Right wrist XR · AP projection · image size 528x938

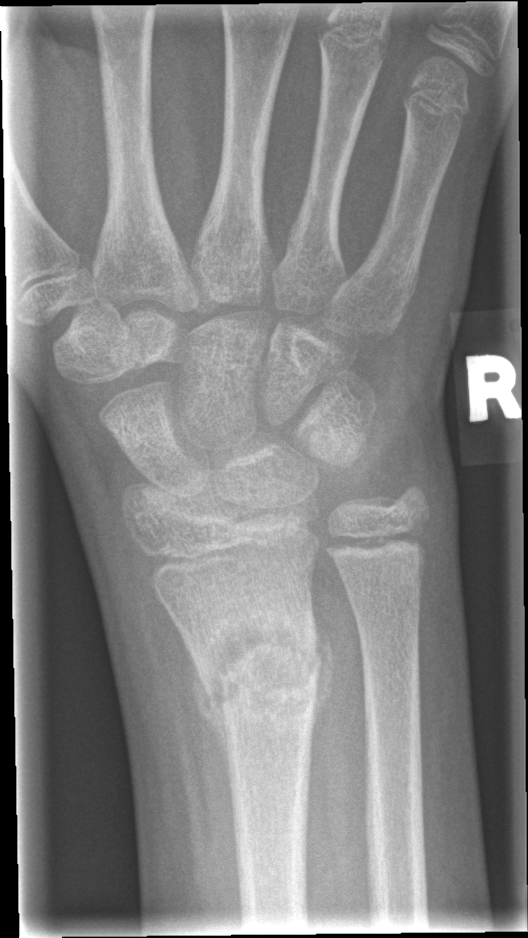 * Osteopenia.
* Periosteal reaction identified at [x1=194, y1=673, x2=227, y2=768].
* Fracture classified AO/OTA 23r-M/3.1; 23u-E/1.1.
* Bone fracture: [x1=186, y1=609, x2=330, y2=735]; [x1=321, y1=480, x2=432, y2=566].